Right wrist radiograph | PA/AP:

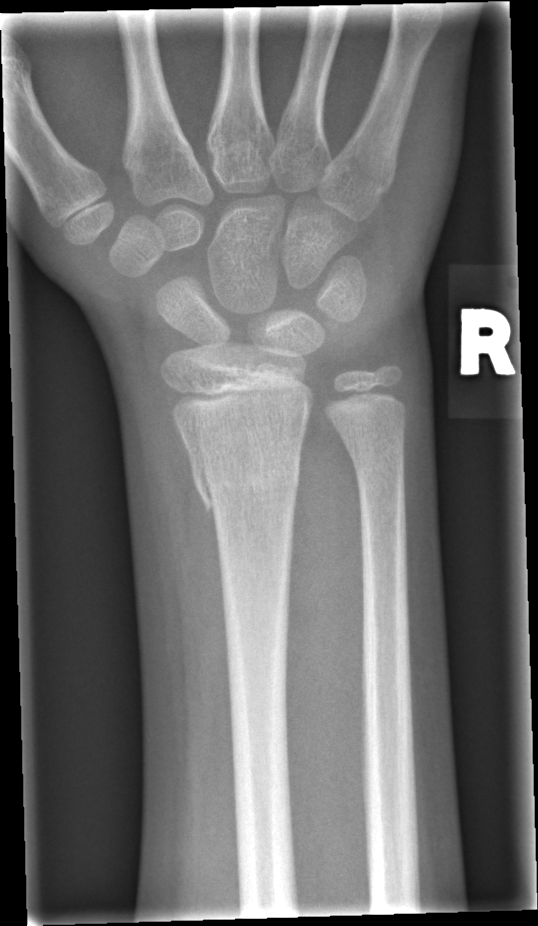 Coordinates are [x1, y1, x2, y2] in image pixels.
Fracture identified at <185,438>-<308,518>.